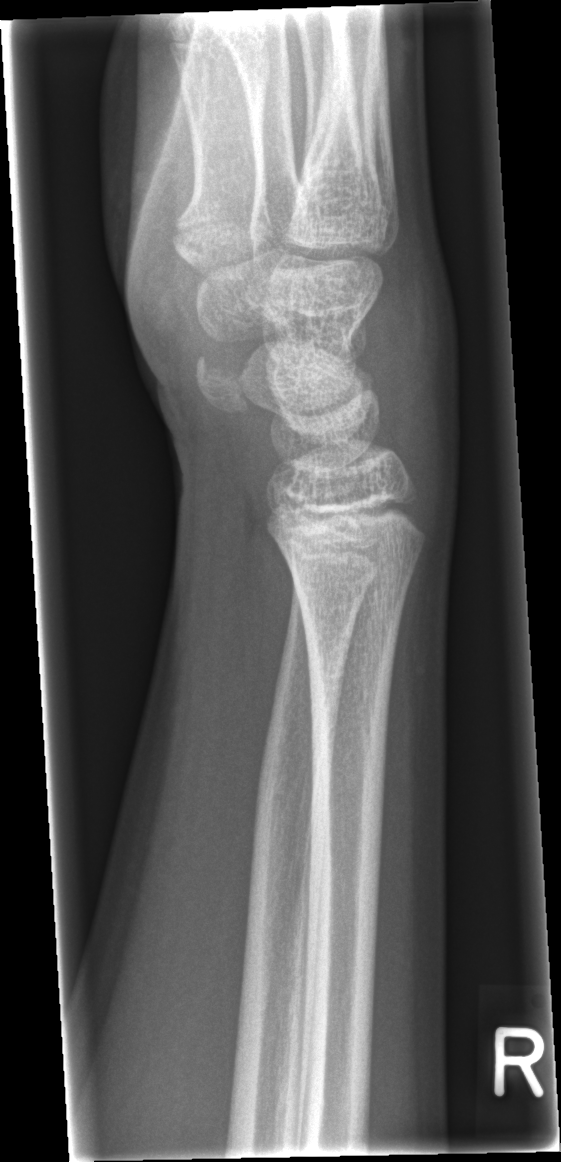

Right wrist radiograph · lateral projection · 561 x 1162 px
Q: Is there a fracture?
A: Fx: none